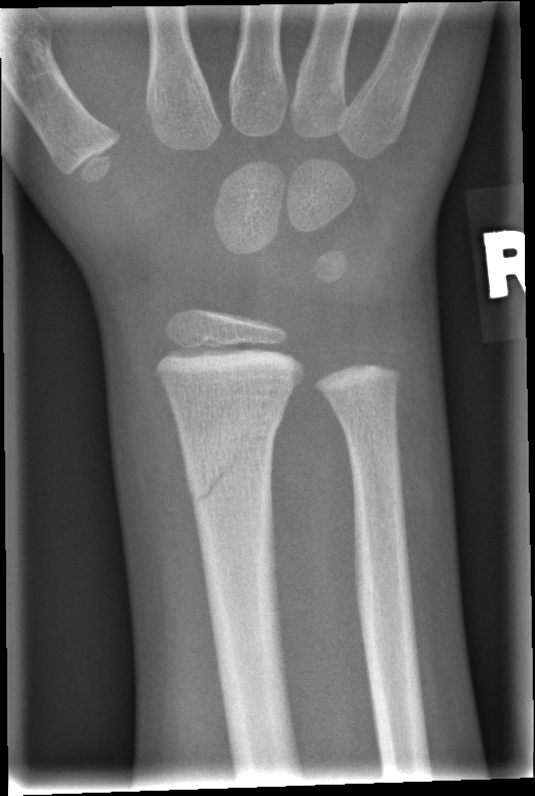 Posteroanterior projection, right pediatric wrist radiograph, 5.8y M
(boxes as x1,y1,x2,y2 (top-left / bottom-right, pixel units))
Fx = [177, 392, 290, 512]